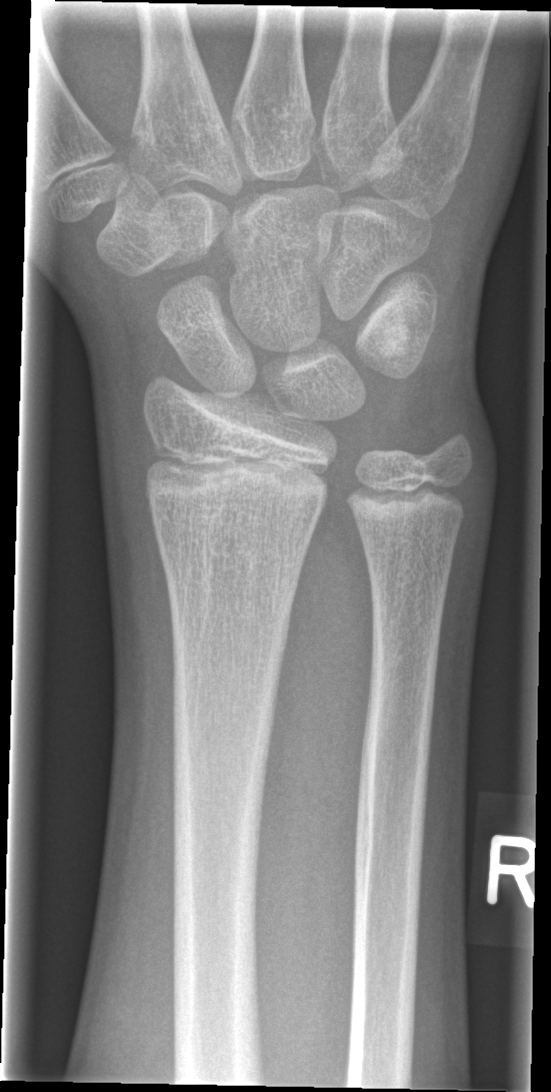

Right wrist radiograph · PA:
  fracture: none labeled